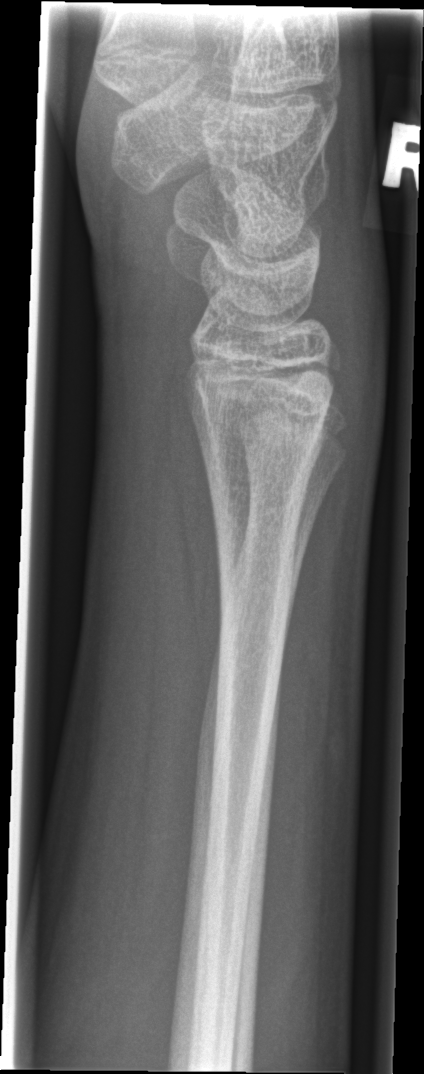
R plain radiograph of the wrist; lat; 12.2y M:
Fracture: none labeled.